Lat, R wrist plain film, 13.3y M.
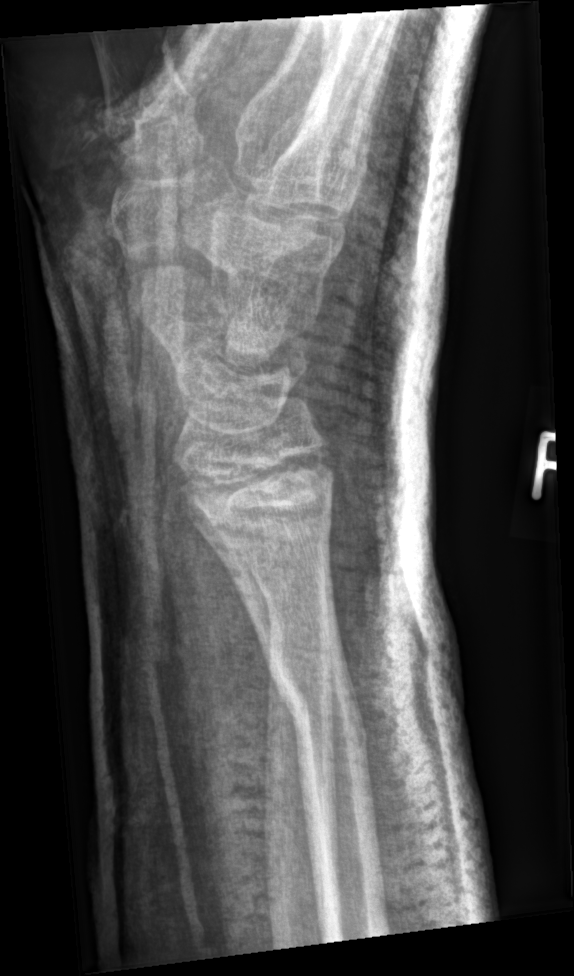
Fx = (262, 638, 370, 769) (255, 571, 337, 647)